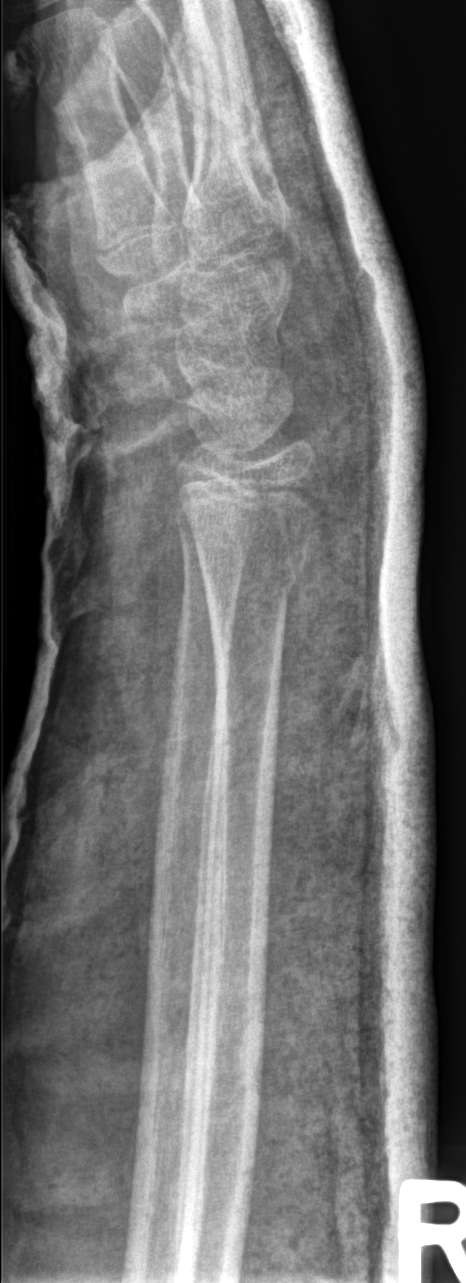
Lateral view · right wrist XR · age 12 y, female · follow-up · cast in situ.
* One bone fracture at 191,506,330,613.
* Fracture classified AO/OTA 23r-M/2.1; 23u-E/7.